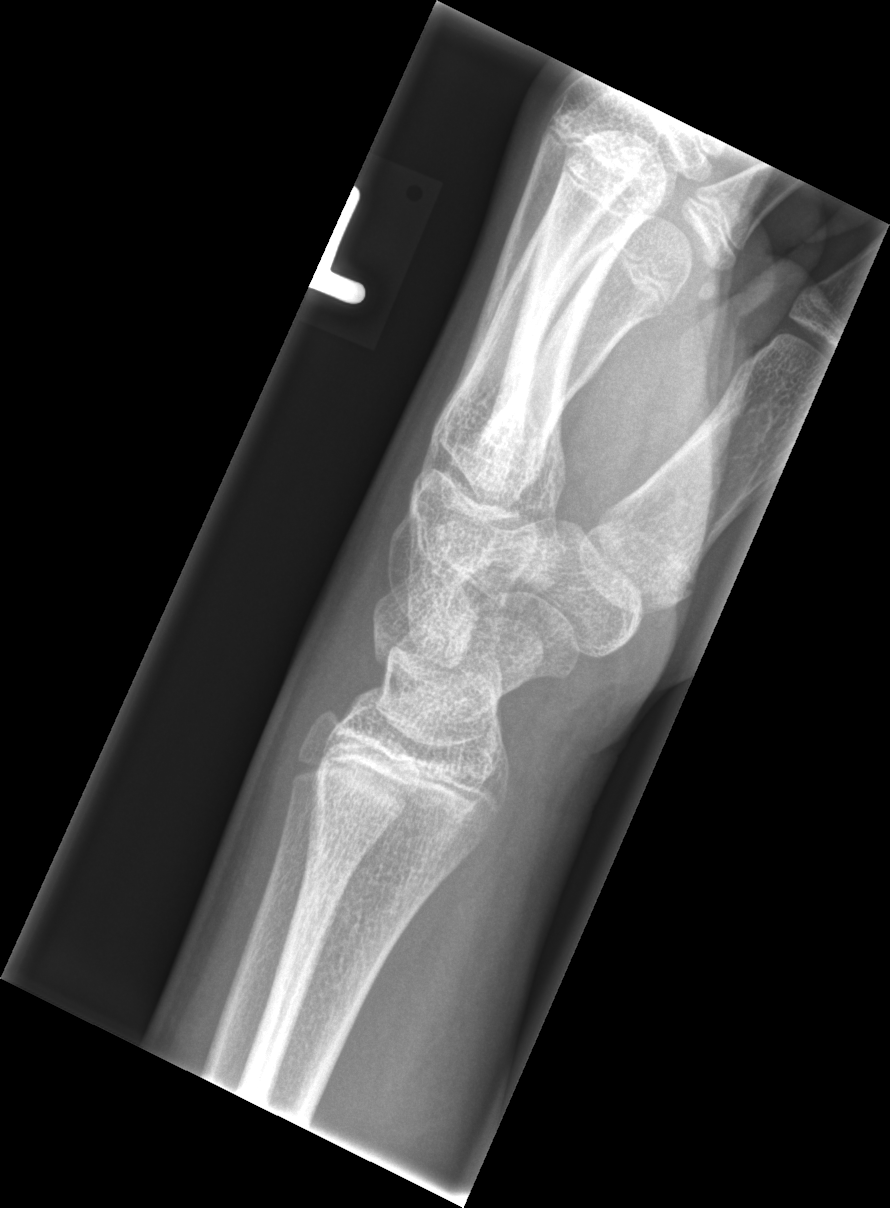
Left wrist X-ray, lateral view, 14.6-year-old boy:
FINDINGS: No fracture annotation.